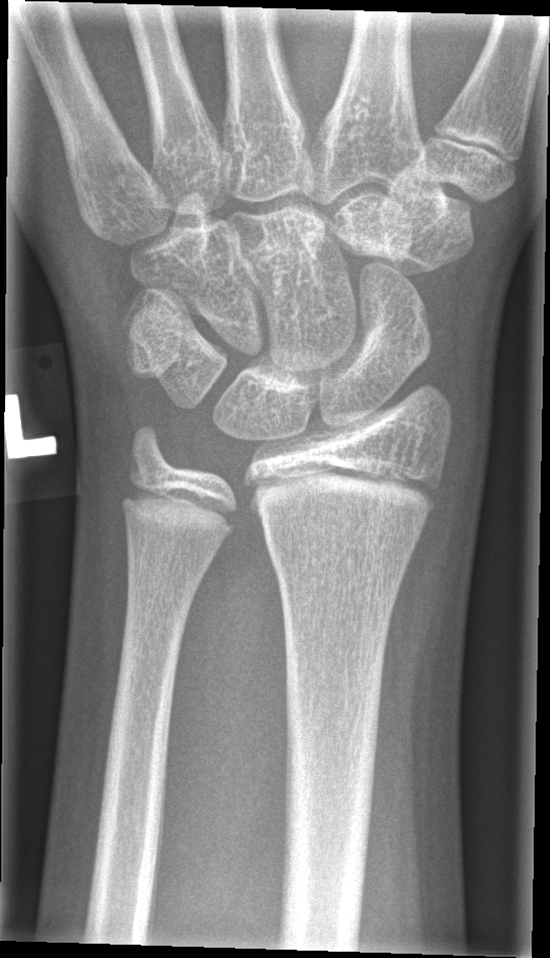 L wrist radiograph | posteroanterior view | boy, 13.2 yo:
Fx present but not clearly seen in this view.